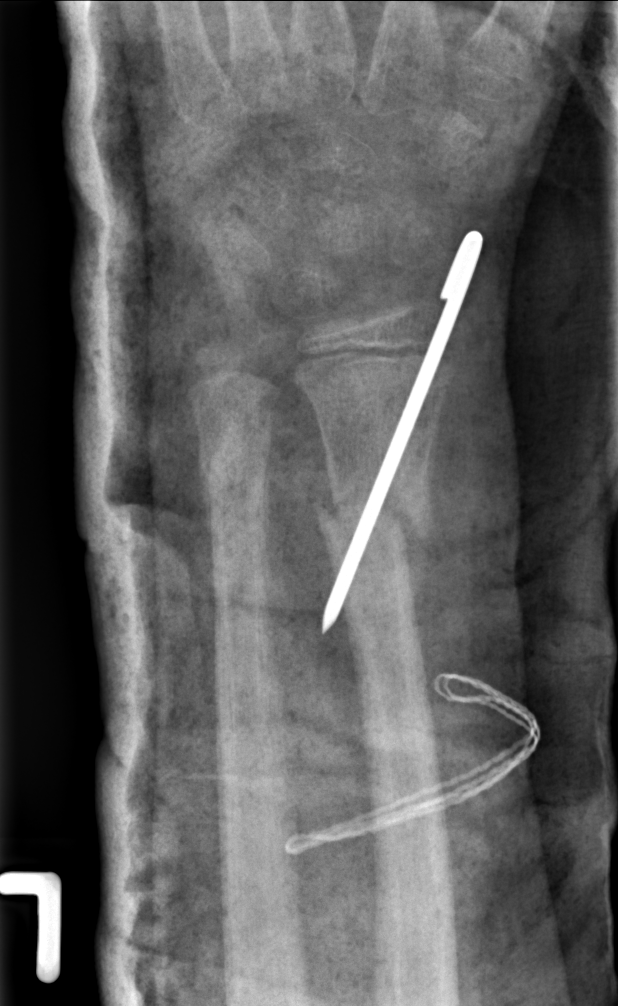

AP view, left wrist plain film, 7.2-year-old male, cast present
FINDINGS: Metallic hardware — [321, 226, 484, 636] [282, 670, 542, 857]. AO/OTA classification: 23-M/3.1. Fractures — [314, 465, 442, 577], [200, 437, 274, 509].